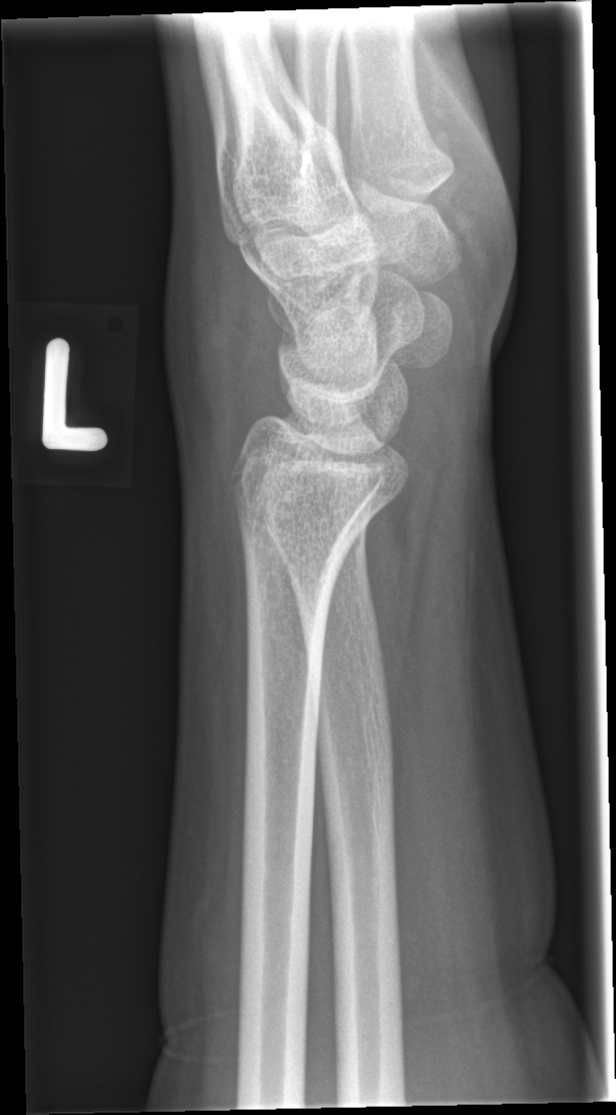 Lt wrist radiograph, lateral, 17.1-year-old female, presentation radiograph, detector: Siemens, 88.7 mm image width, image size 616x1115:
No Fx annotated.